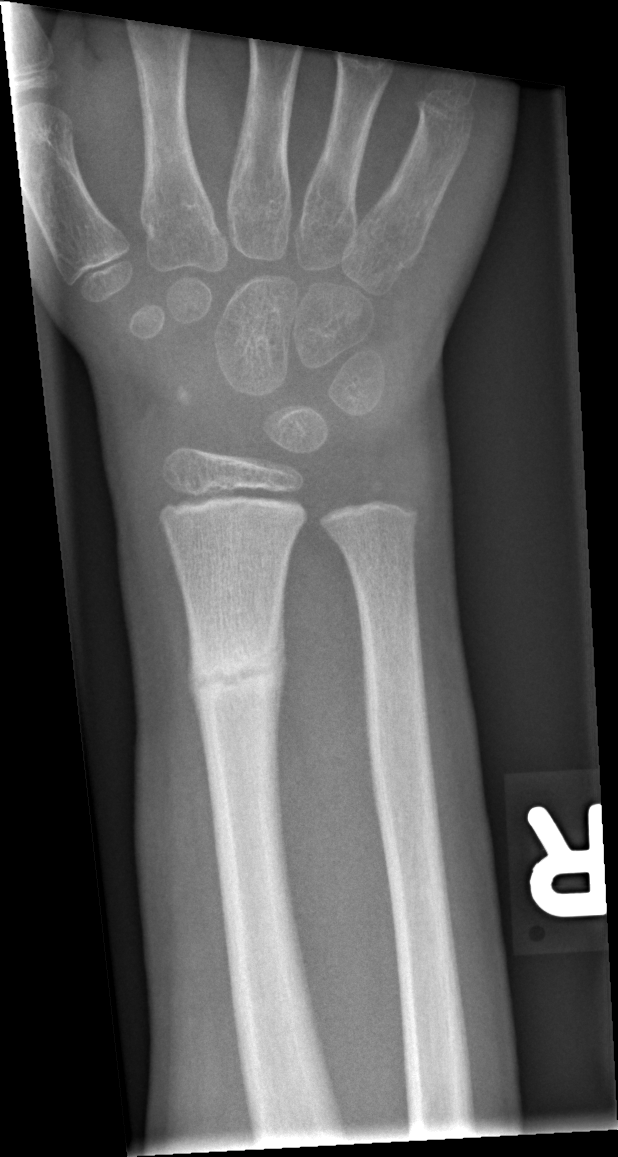
AP view · right wrist XR · 7.6-year-old boy · 618 x 1157 px:
osteopenia = present
AO classification = 23r-M/3.1
fracture = (left=186, top=602, right=287, bottom=752)
periosteal reaction = (left=267, top=580, right=288, bottom=764), (left=186, top=619, right=204, bottom=751)